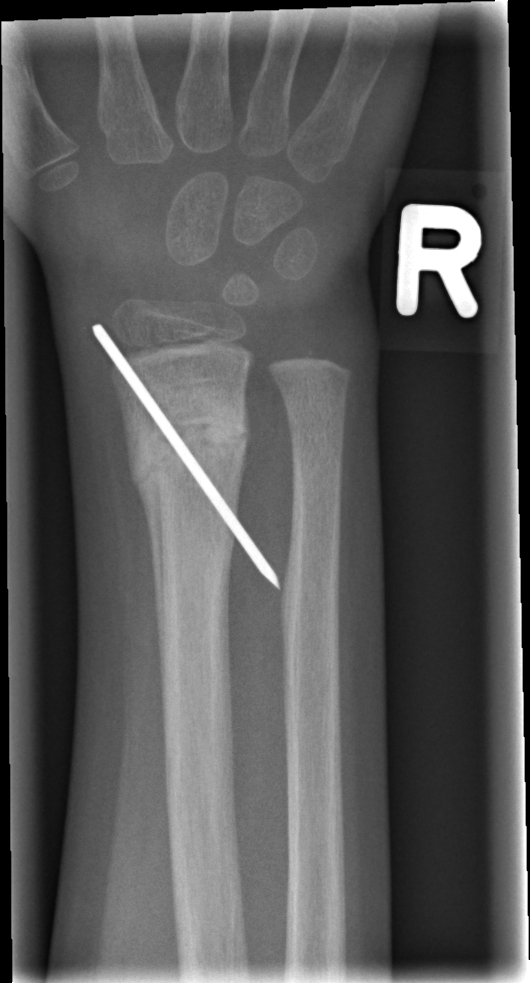

AP projection · R wrist radiograph · male, 6.8 yo · Siemens.
bone fracture = (121, 396, 256, 508)
hardware = 1 @ (90, 319, 283, 591)
periosteal thickening = 1 @ (124, 394, 163, 672)